Left plain radiograph of the wrist, PA view, 10.7-year-old boy, follow-up study: 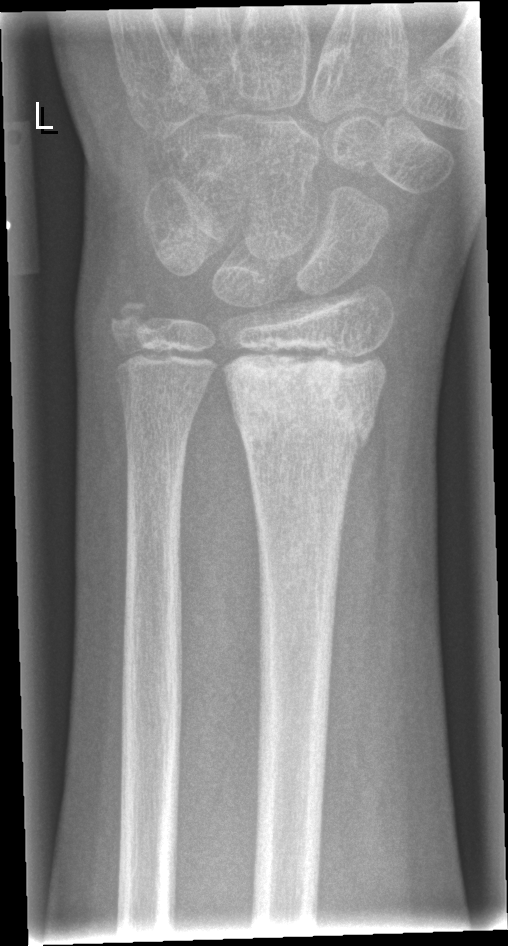

* Two bone fractures at <217,344>-<390,456>, <106,296>-<167,365>.
* Osteopenia.
* AO/OTA classification: 23r-E/2.1; 23u-E/7.